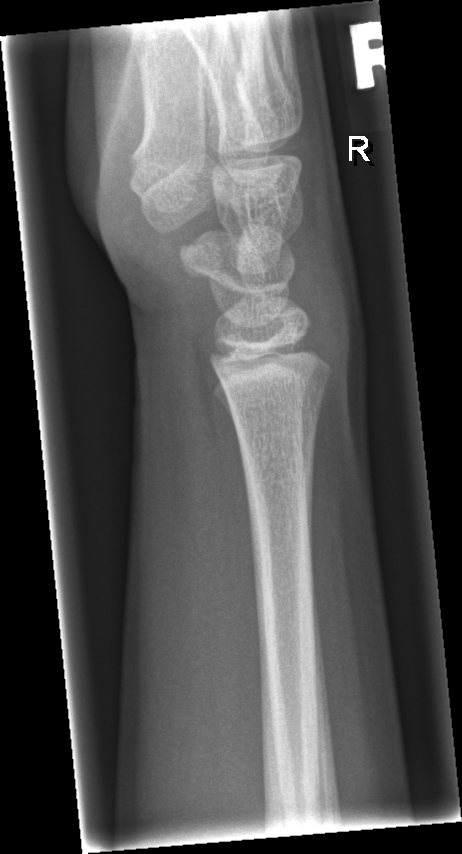 R wrist XR | lat | 8.1y F | initial study | diagnosis uncertain | image width 66.5 mm | 462x854.
Findings: No fracture bounding box.